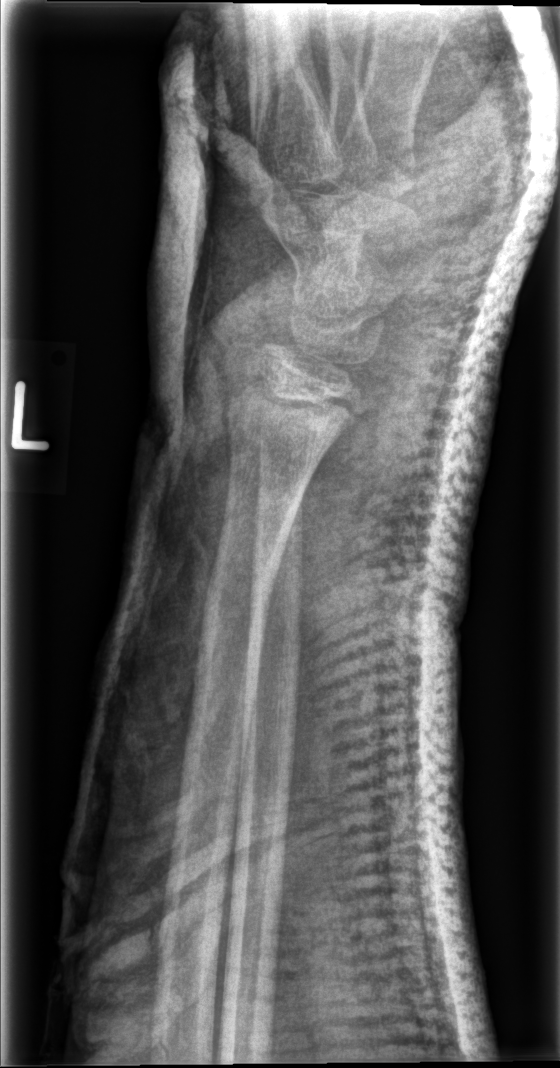
L wrist X-ray; lateral view; age 10 y, girl; 560 by 1068 pixels
bone fracture: bbox(198, 559, 281, 626)
AO classification: 22r-D/2.1